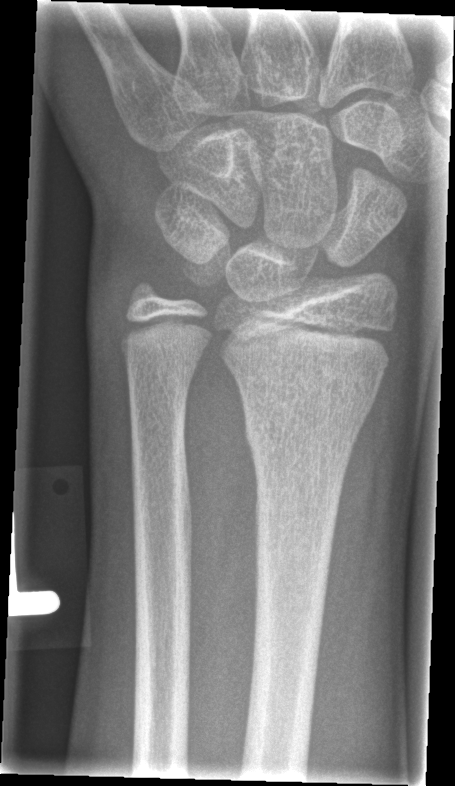 Left wrist plain film; posteroanterior view; age 10.7 y, girl; presentation radiograph; image width 65.5 mm
- Bounding boxes in image-pixel xyxy.
- Fx: (left=242, top=399, right=363, bottom=462).
- Fracture classified AO/OTA 23r-M/2.1.